L wrist radiograph, AP projection, boy, 12.2 yo:

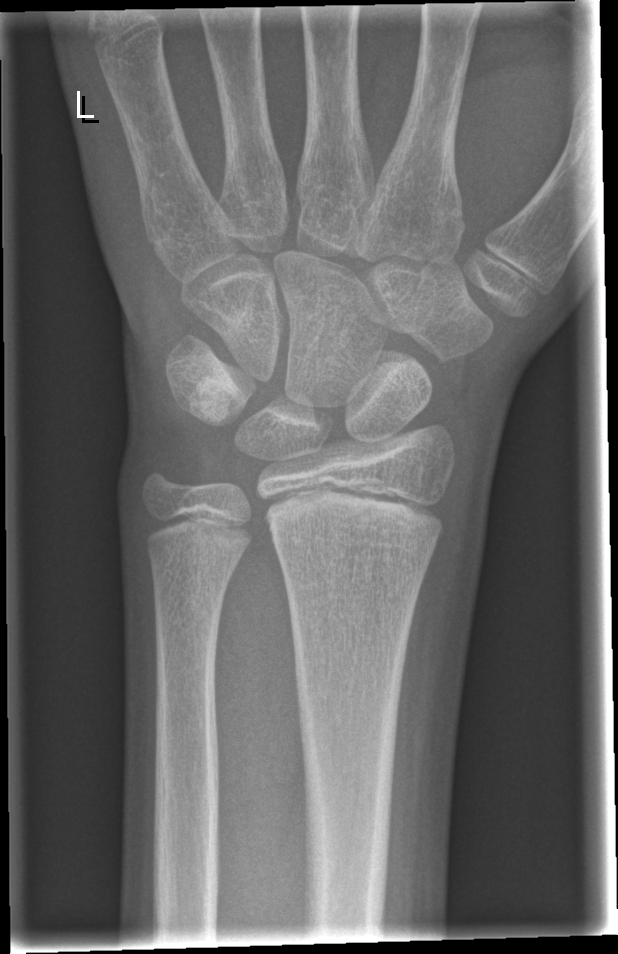 - No fracture labeled.